Lateral · right wrist pediatric wrist radiograph · pediatric patient (girl, age 11.3) 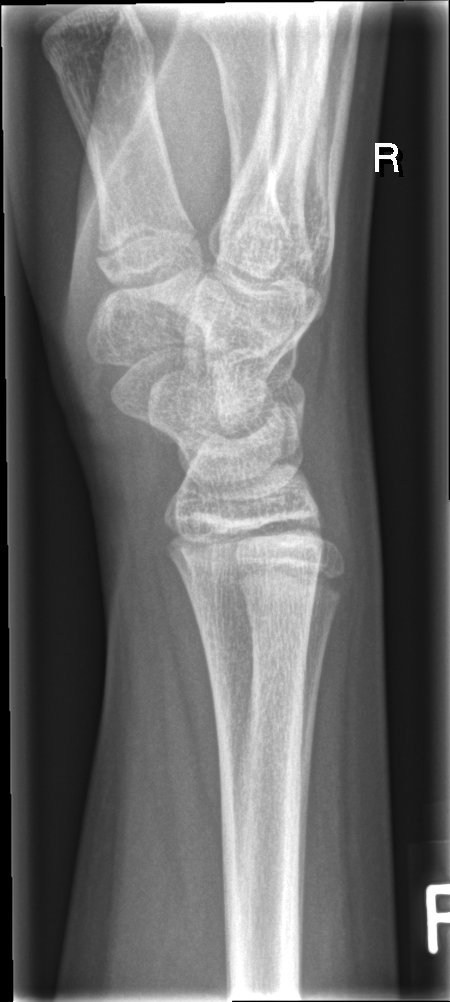 FINDINGS — Fx: none.